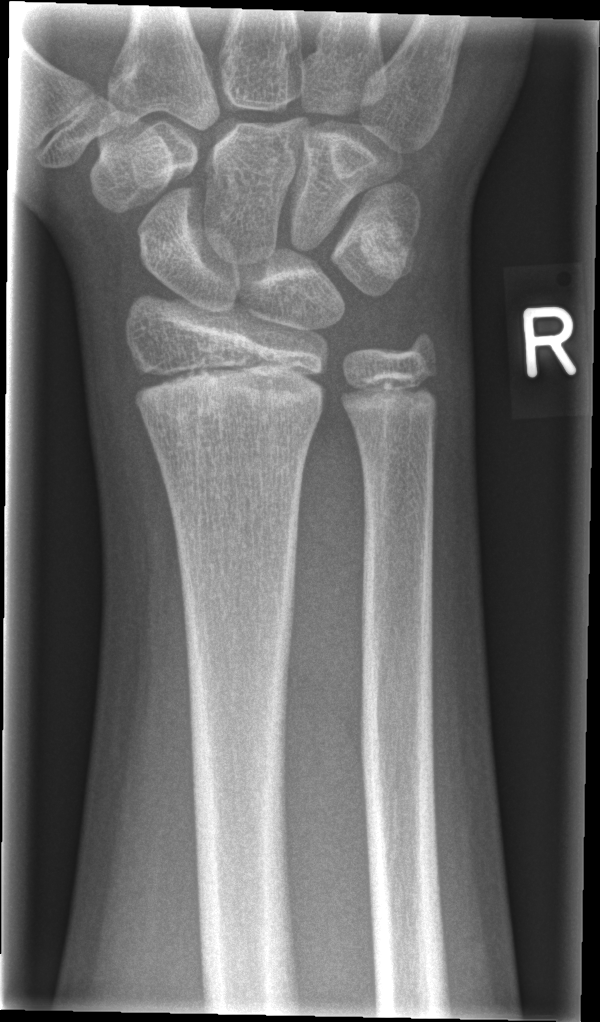
R pediatric wrist radiograph, PA —
No fracture labeled.